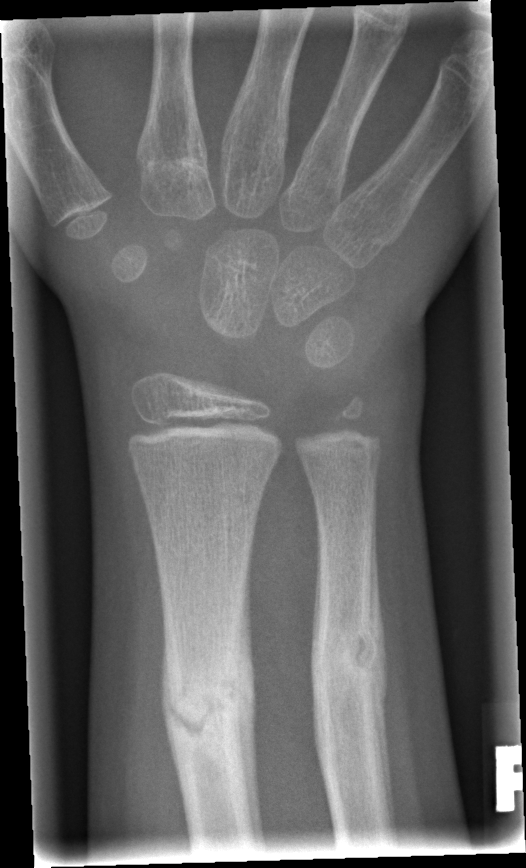 R wrist XR | posteroanterior | male, 7.5 yo | 526 x 868 px:
(coordinates are [x1, y1, x2, y2] in image pixels)
Periosteal reaction = 2 @ (left=363, top=483, right=399, bottom=851), (left=235, top=538, right=268, bottom=854)
Bone fracture = 2 @ (left=157, top=642, right=258, bottom=769); (left=307, top=592, right=394, bottom=717)
Osteopenia = present